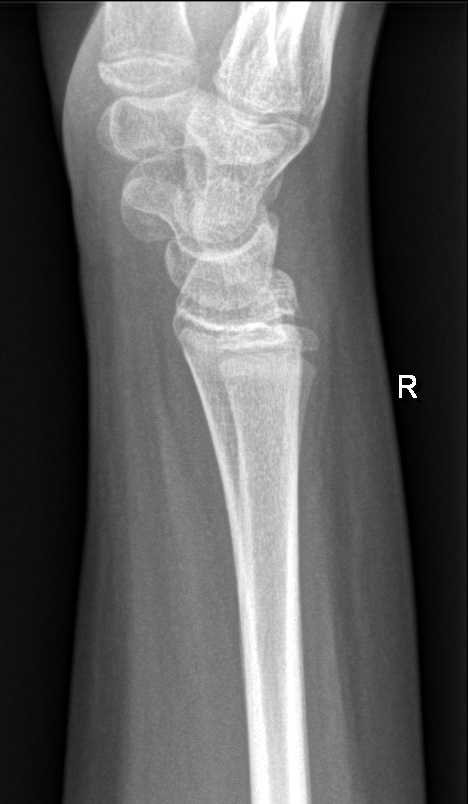

Rt pediatric wrist radiograph · lat · age 11 y, female · Siemens
Fx: none labeled